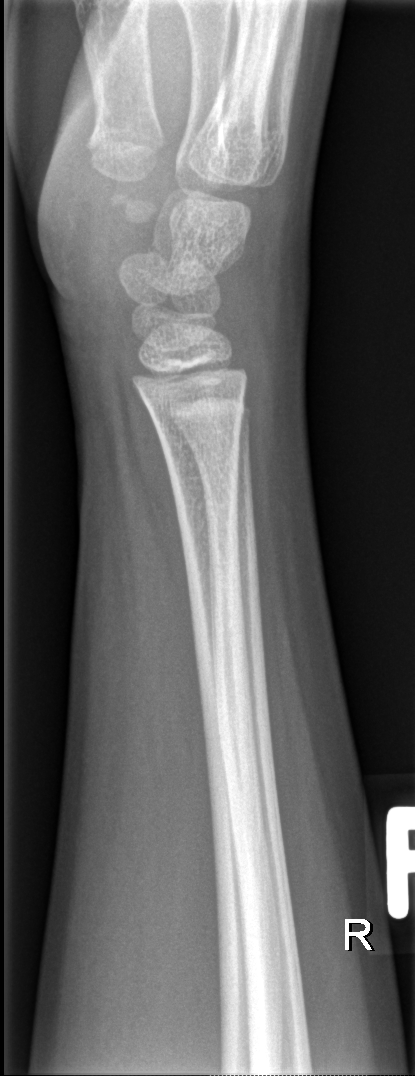

R wrist radiograph | lateral | 8.9y M:
No fracture labeled.